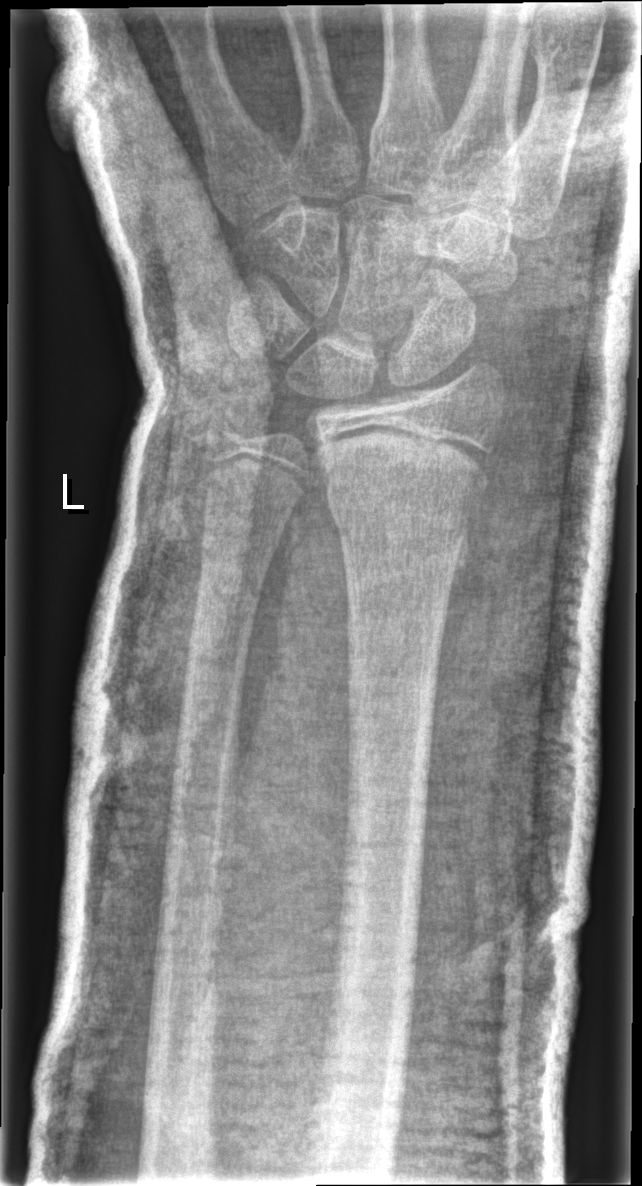 Frontal view · L pediatric wrist radiograph · imaged through cast · 642 x 1186 px.
Boxes as x1,y1,x2,y2 (top-left / bottom-right, pixel units).
One Fx at (left=324, top=463, right=484, bottom=553).
Fracture classified AO/OTA 23r-M/3.1; 23u-E/7.